Left wrist X-ray; lateral projection; 13.3y M; cast in situ; image width 113.2 mm

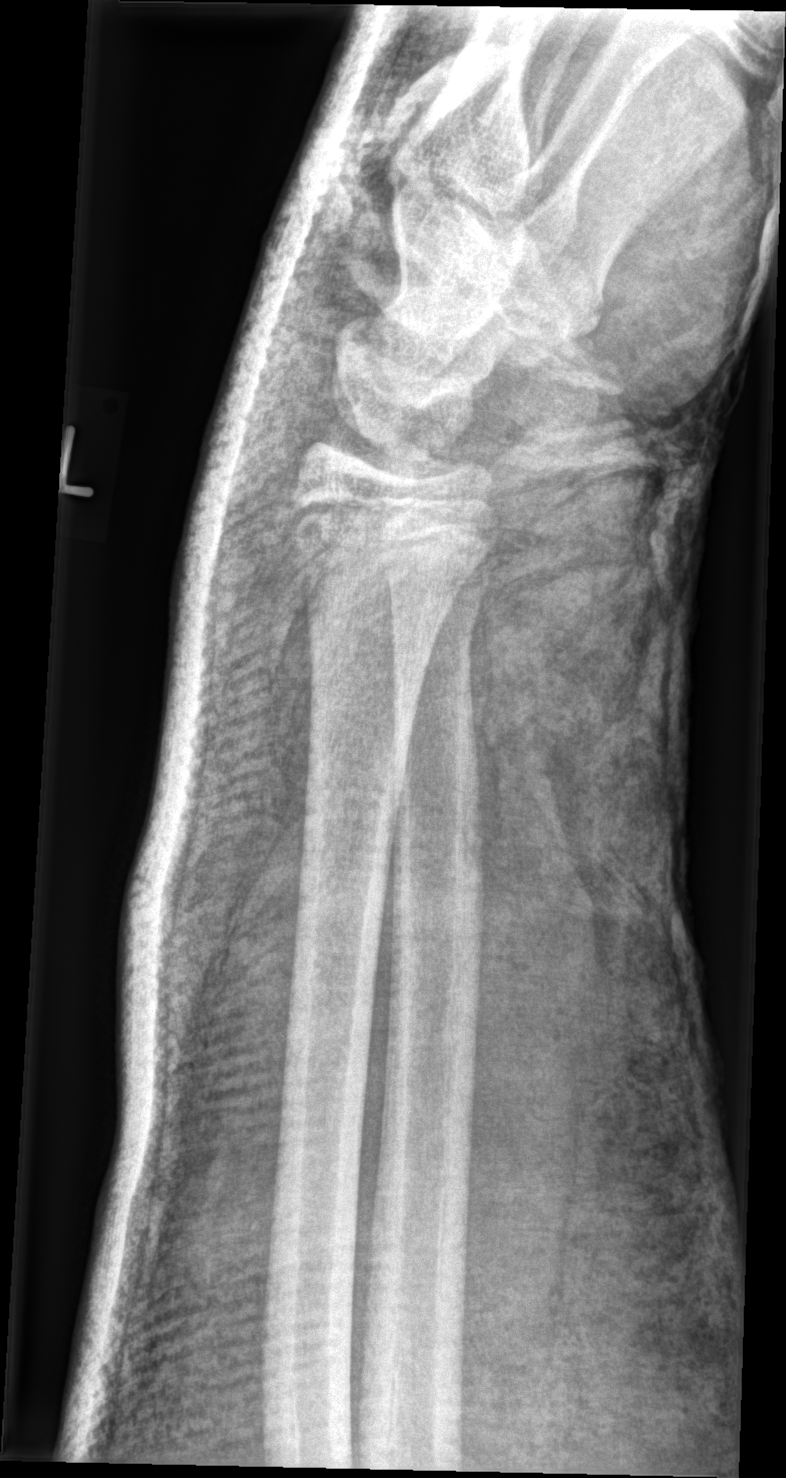 Fracture: present but not clearly seen in this view.